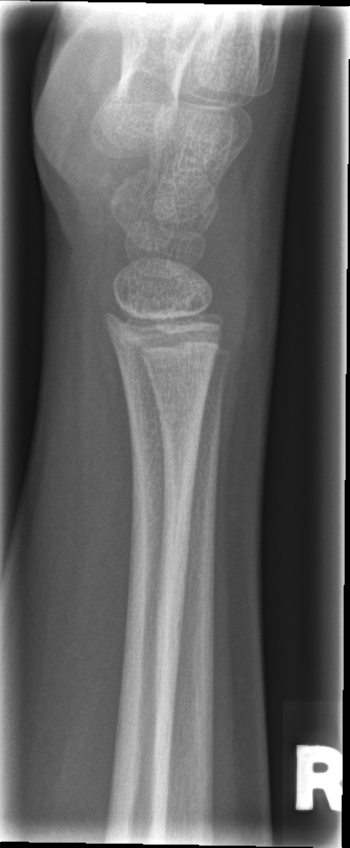

R wrist plain film; lateral view —
Q: Fracture present?
A: No fracture bounding box